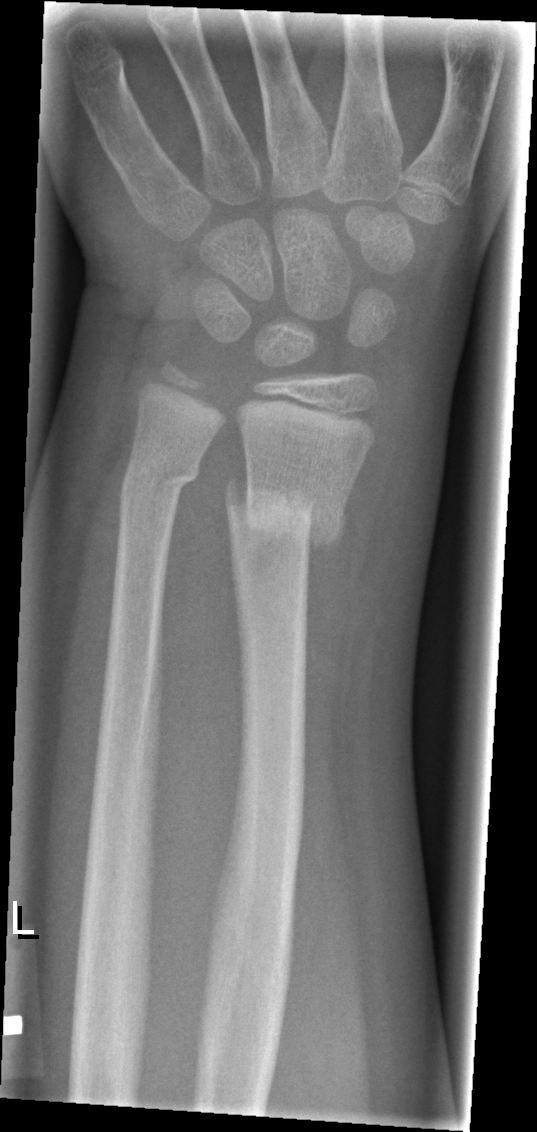

L wrist XR, posteroanterior projection, 6.1-year-old girl, index exam:
{
  "fracture": "2 @ [222, 472, 351, 554]; [117, 451, 203, 495]",
  "ao": "23r-M/3.1; 23u-M/2.1"
}